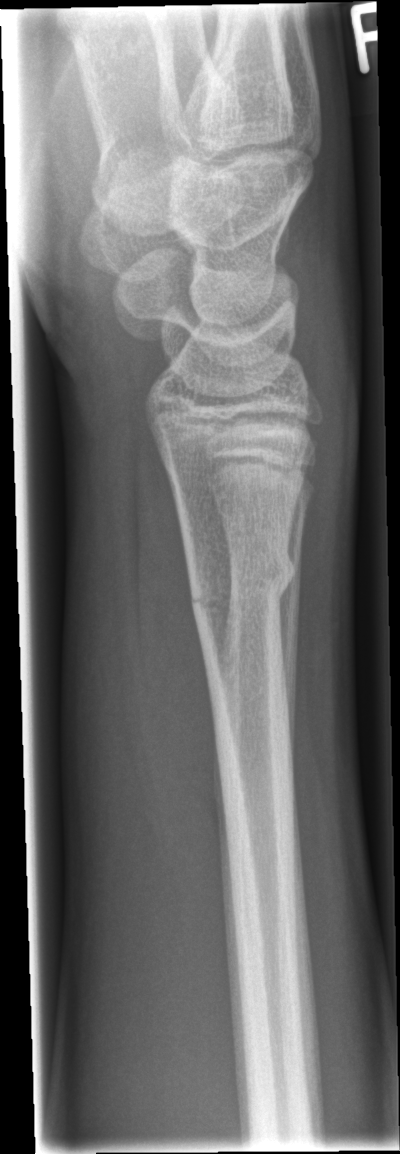 Lateral projection, R plain radiograph of the wrist, boy, 14.5 yo.
Coordinates are [x1, y1, x2, y2] in image pixels. Fracture: [184, 549, 300, 622]. AO/OTA classification: 23r-M/3.1. Pronator sign: [131, 435, 223, 897].